Rt pediatric wrist radiograph | PA/AP projection | boy, 7.2 yo | Siemens
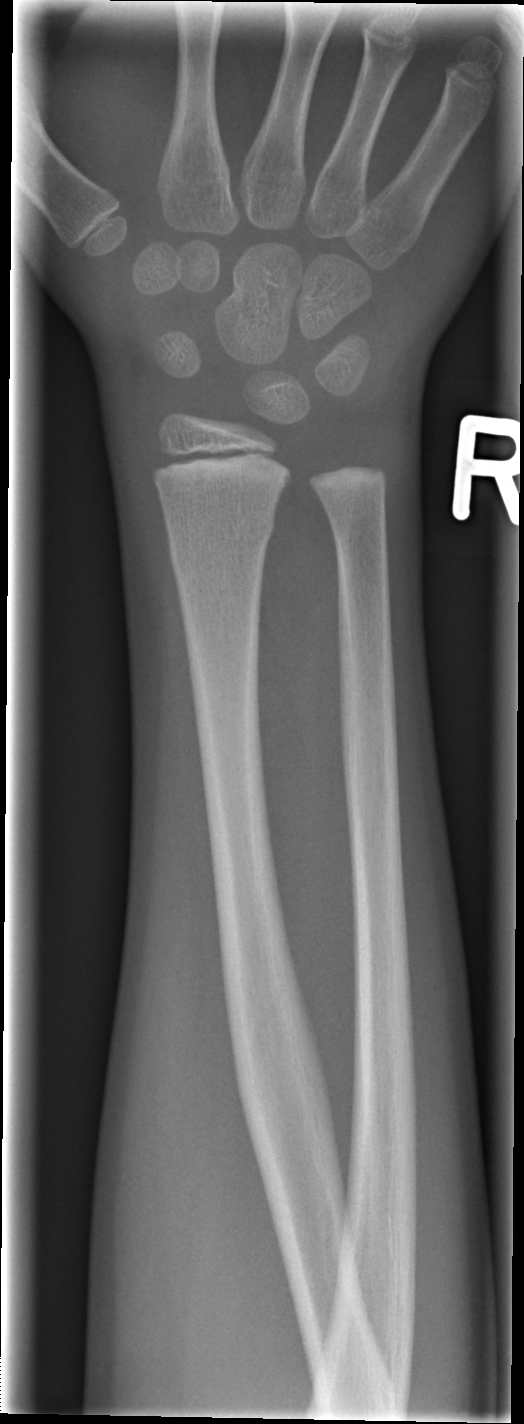 • Boxes as x1,y1,x2,y2 (top-left / bottom-right, pixel units).
• One fracture at 165,507,279,578.